Lat projection, right wrist XR, pediatric patient (female, age 7.9), presentation radiograph: 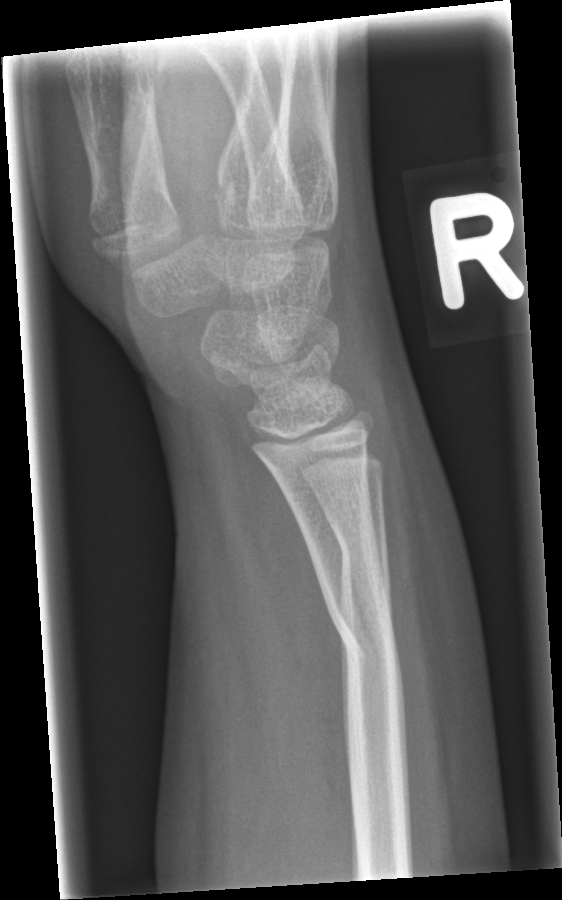
(pixel coordinates, top-left origin, xyxy)
AO/OTA: 22r-D/2.1; 23u-M/2.1
Fracture: 2 @ [321, 602, 408, 687]; [327, 517, 394, 574]